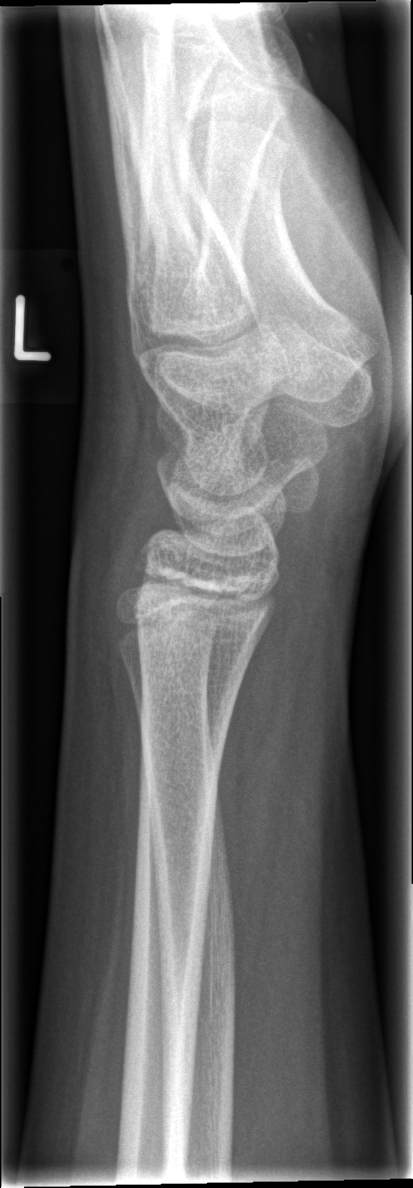

Left plain radiograph of the wrist | lateral projection | age 12.8 y, boy | initial study:
Findings: Fracture: none labeled.